AP view; Lt wrist plain film; 10.6-year-old male; acquired on Siemens; image 67.7 mm wide —
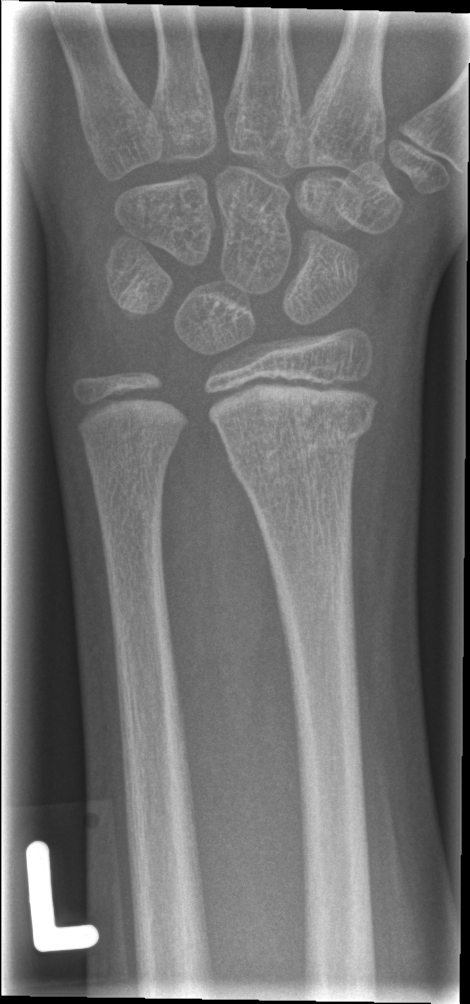
Bounding boxes in image-pixel xyxy. Fx identified at bbox(222, 402, 380, 486), bbox(78, 418, 185, 478).